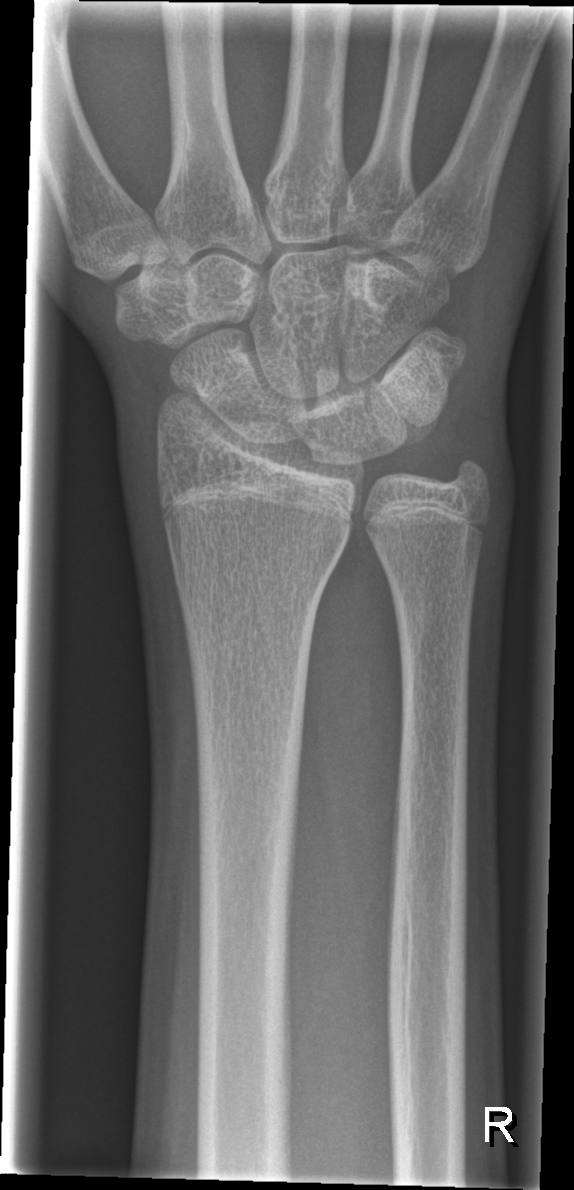

Rt pediatric wrist radiograph · PA view · index exam · 82.7 mm image width.
• Fx: none.